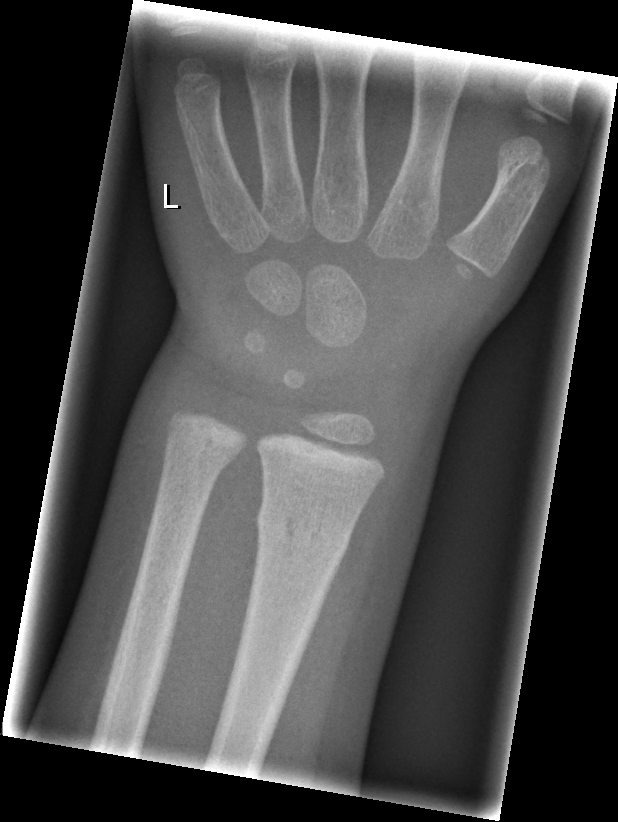

L wrist XR; PA/AP; age 3.1 y, boy; image 89.0 mm wide:
{
  "fracture": "[251, 497, 355, 562]",
  "ao": "23r-M/2.1"
}